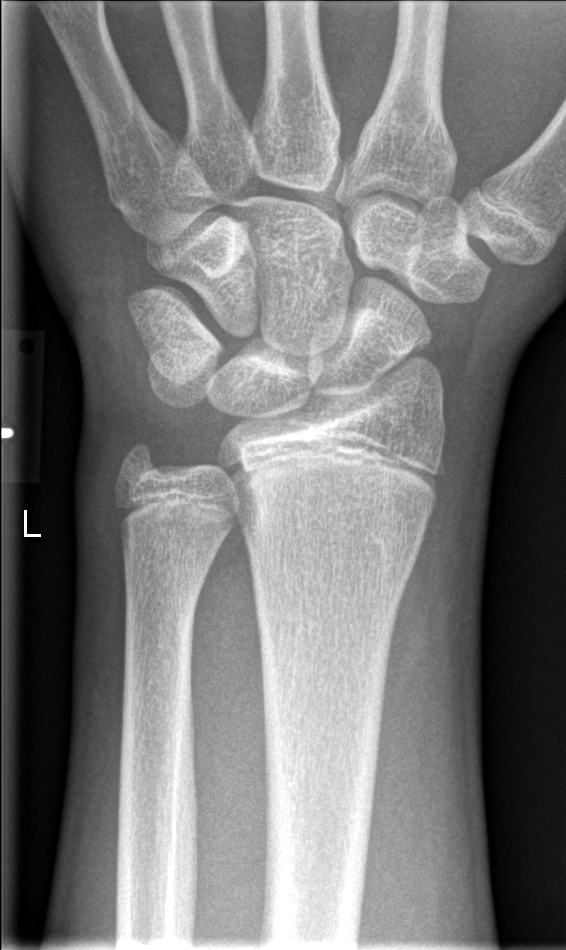 PA projection · Lt plain radiograph of the wrist · initial study —
FINDINGS — Fracture: none labeled.